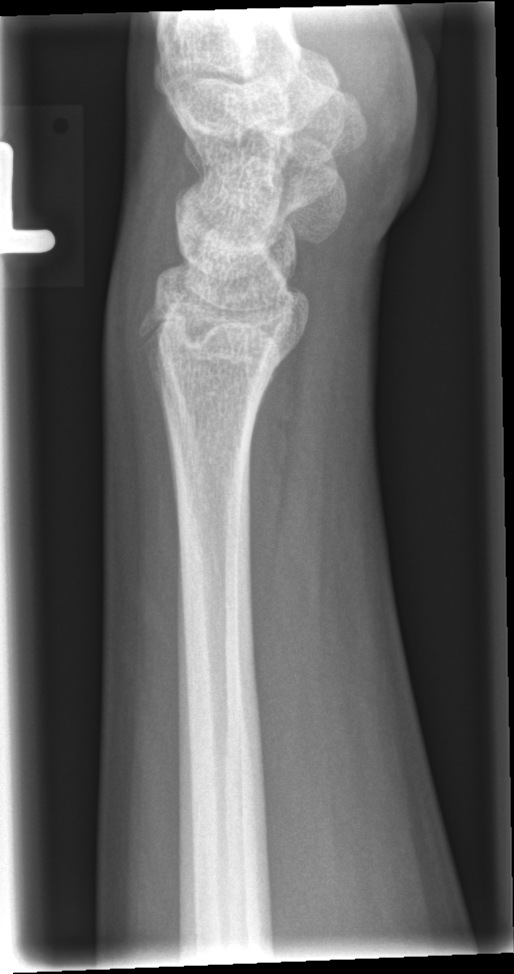

Lateral · Lt wrist XR · index exam:
bone fracture: none labeled